Right wrist radiograph; lat projection; 10.2y F. 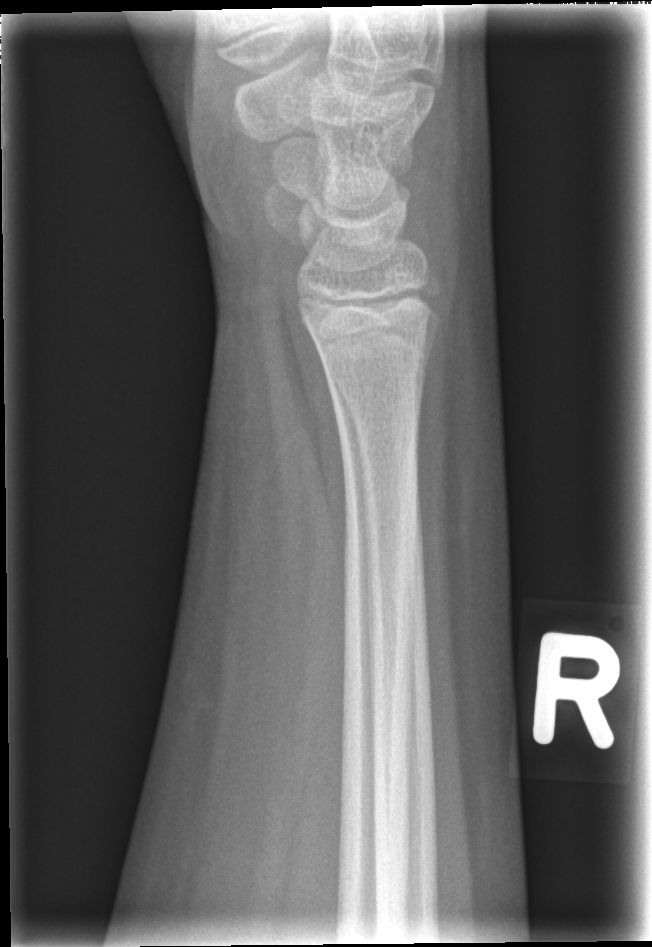

No Fx annotated.